Left plain radiograph of the wrist | frontal view | 12.4-year-old boy | imaged through cast | image 98.2 mm wide | 682 by 1356 pixels 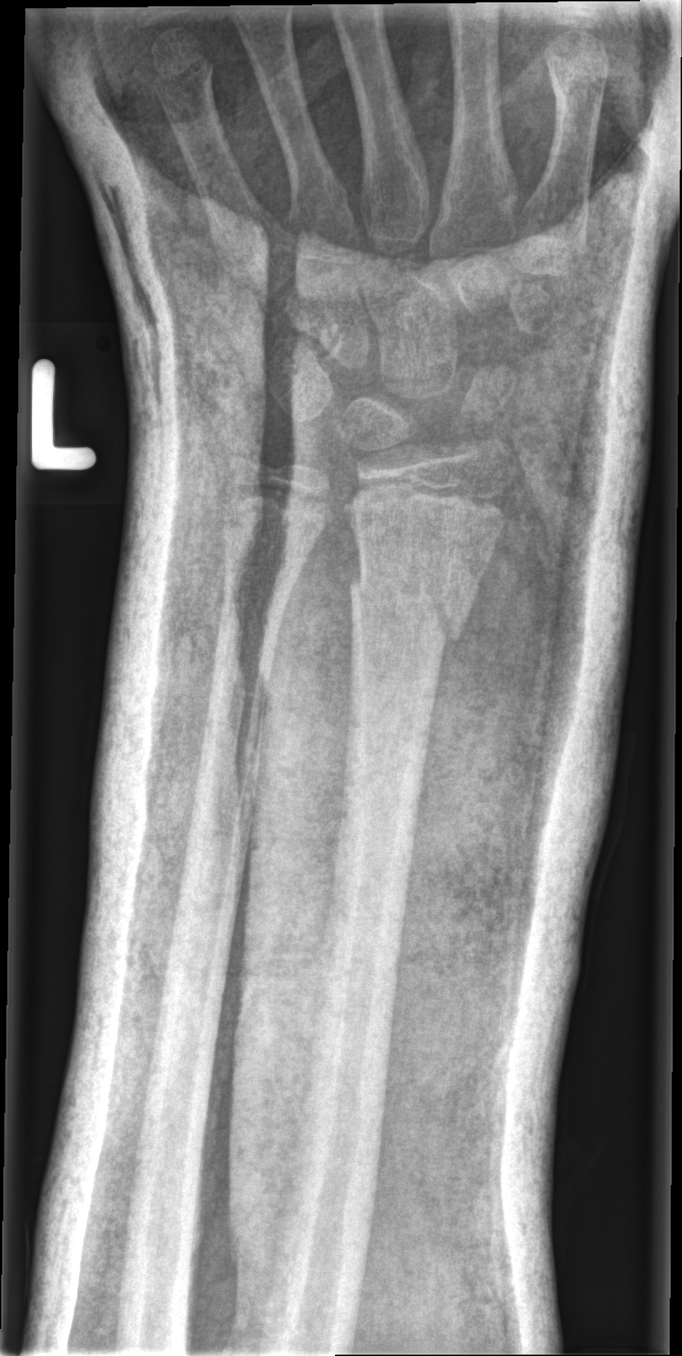

{"_coords": "bounding boxes in image-pixel xyxy", "ao": "23r-M/3.1", "fracture": "1 @ (left=345, top=562, right=466, bottom=654)"}